PA/AP view · R wrist radiograph · male, 12.5 yo — 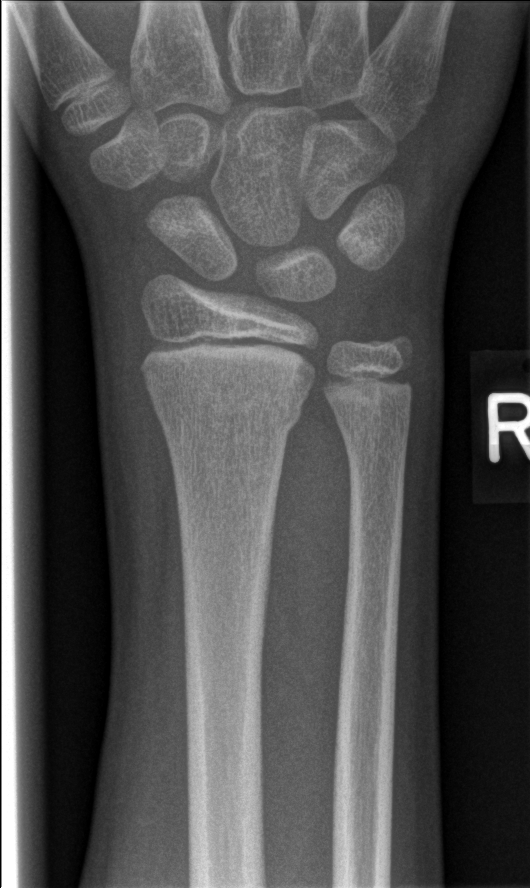
- Fx identified at <149,384>-<307,444>.